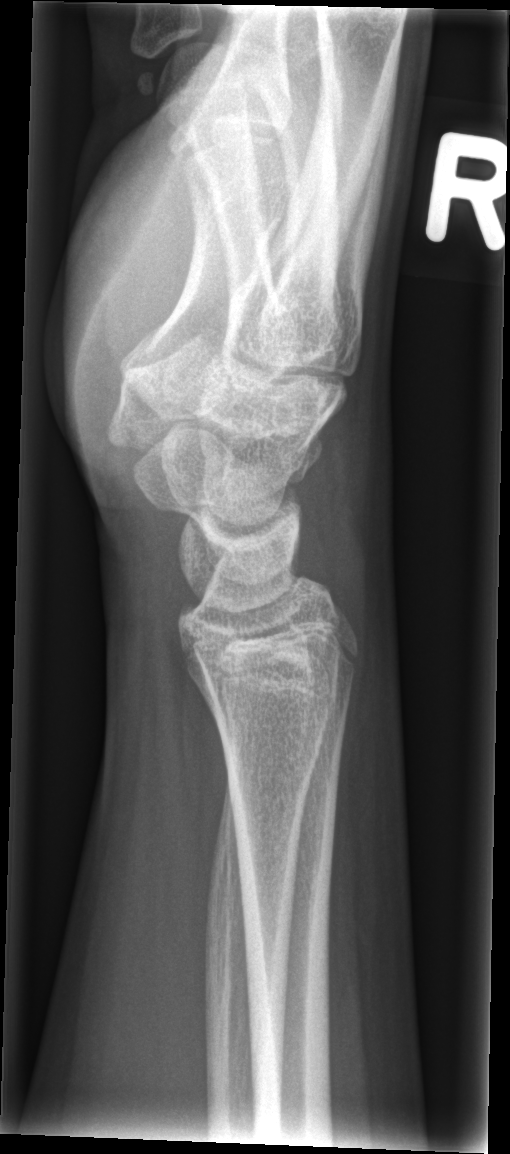
R plain radiograph of the wrist · lat view:
{
  "fracture": "none labeled"
}